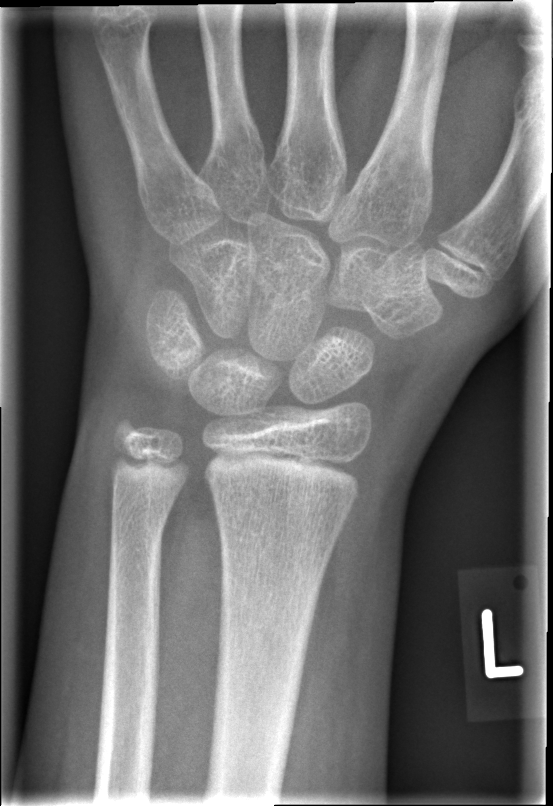
PA/AP; L wrist plain film; 10.3-year-old female —
Fracture: none labeled